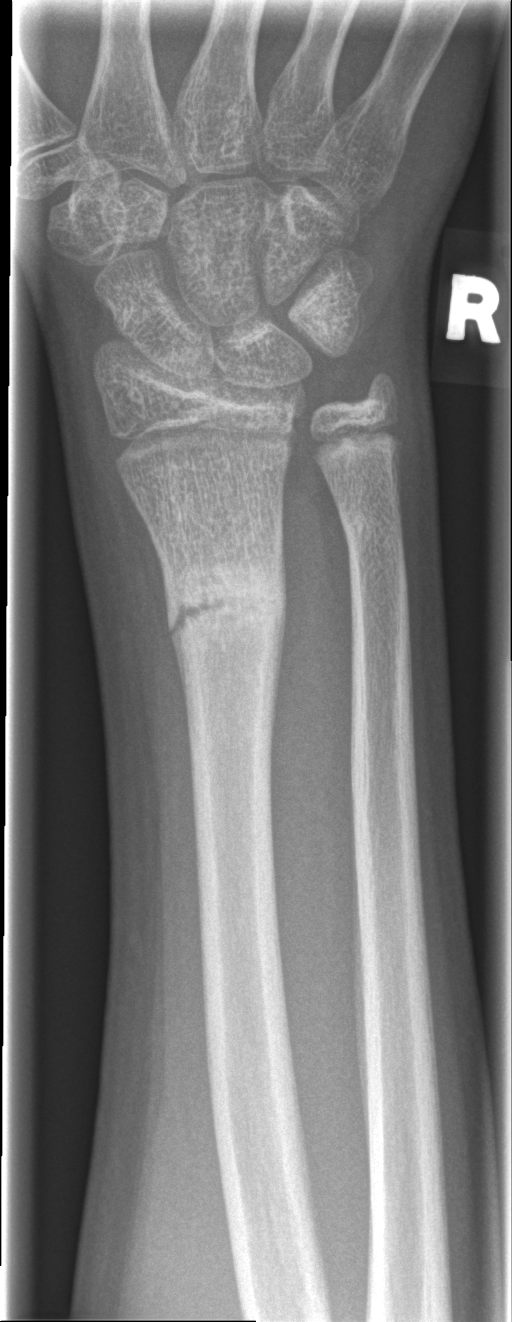

Right wrist XR · frontal projection · 12y F:
Osteopenia. Two bone fractures at [159, 549, 289, 663] [336, 502, 408, 551].